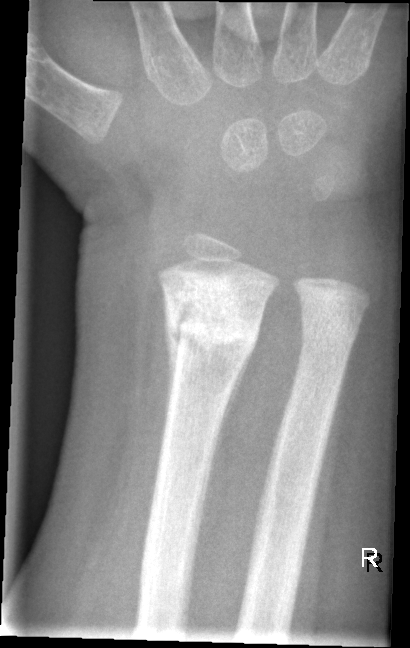
R wrist radiograph; PA/AP projection; pediatric patient (boy, age 2.2) —
FINDINGS — (bounding boxes in image-pixel xyxy) Periosteal thickening identified at [x1=167, y1=312, x2=181, y2=382]. Fracture classified AO/OTA 23r-M/3.1; 23u-M/2.1. Fracture: [x1=161, y1=291, x2=263, y2=361].